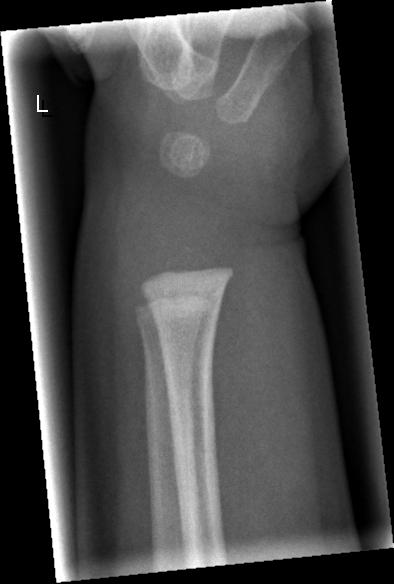
Lat · left wrist plain film · acquired on Siemens
Fx: none labeled